Right wrist plain film · frontal · 17.3-year-old boy. 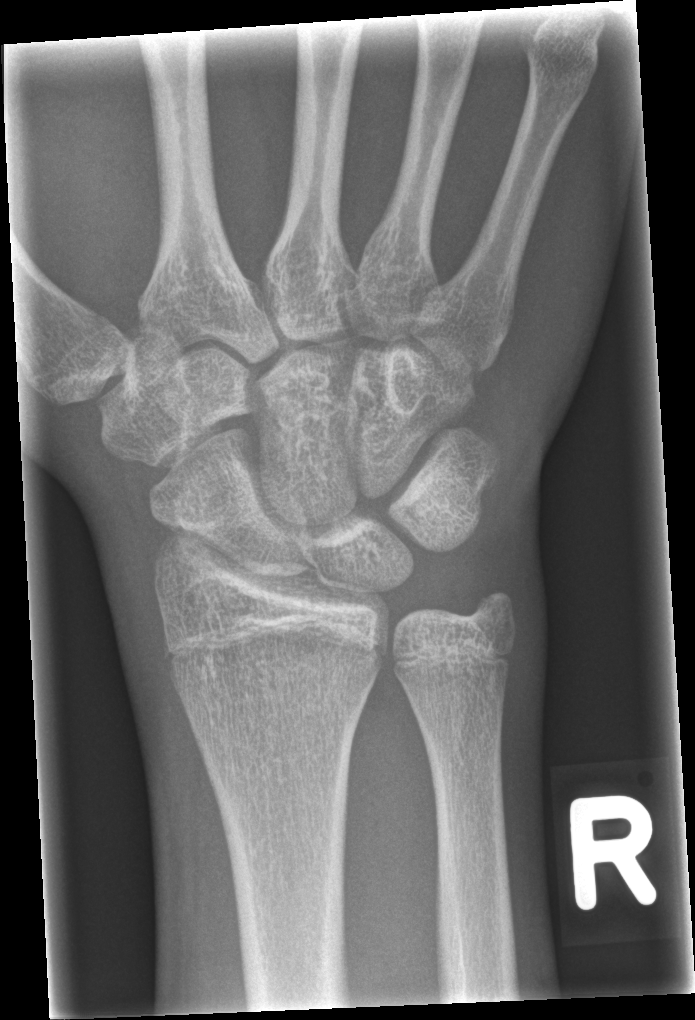 FINDINGS: Fx: present but not clearly seen in this view. Fracture classified AO/OTA 72B(c).